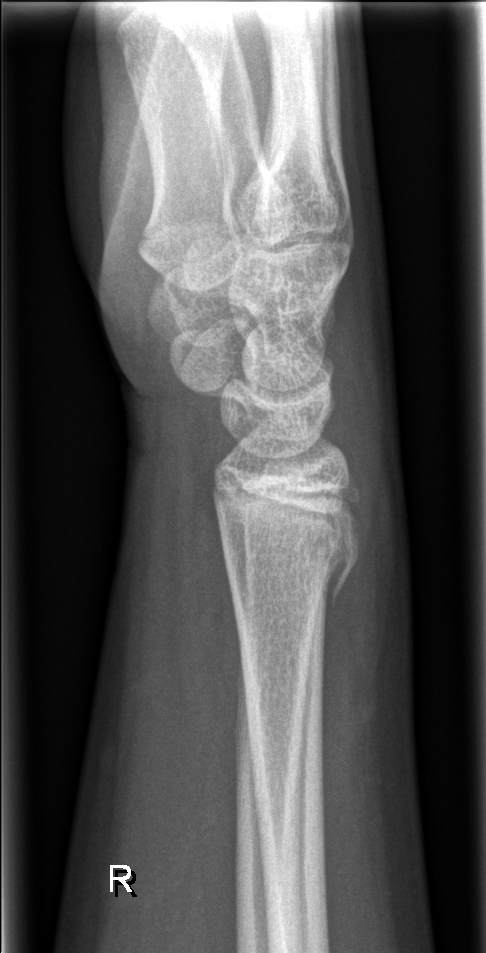
Rt wrist XR · lateral projection · 486 x 953 px:
(boxes as x1,y1,x2,y2 (top-left / bottom-right, pixel units))
Fx: 225 503 363 608